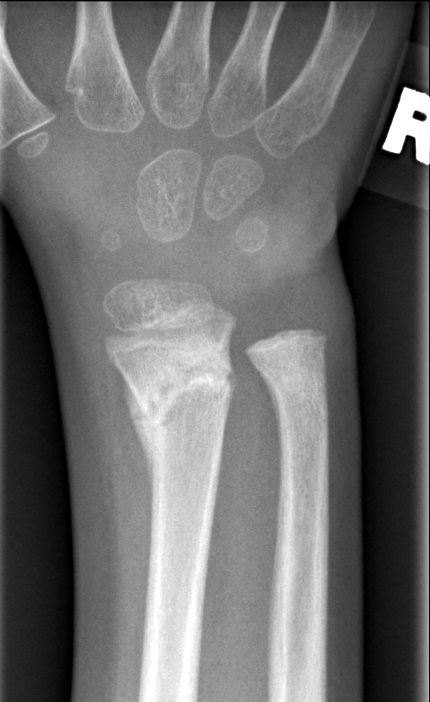

Rt wrist X-ray | PA/AP projection | 6.1-year-old male —
(pixel coordinates, top-left origin, xyxy)
periosteal thickening: 3 @ <122,371>-<159,531>; <258,368>-<281,467>; <226,358>-<239,417>
AO classification: 23r-M/3.1; 23u-M/2.1
osteopenia: present
bone fracture: 2 @ <124,334>-<237,448> <266,354>-<331,417>